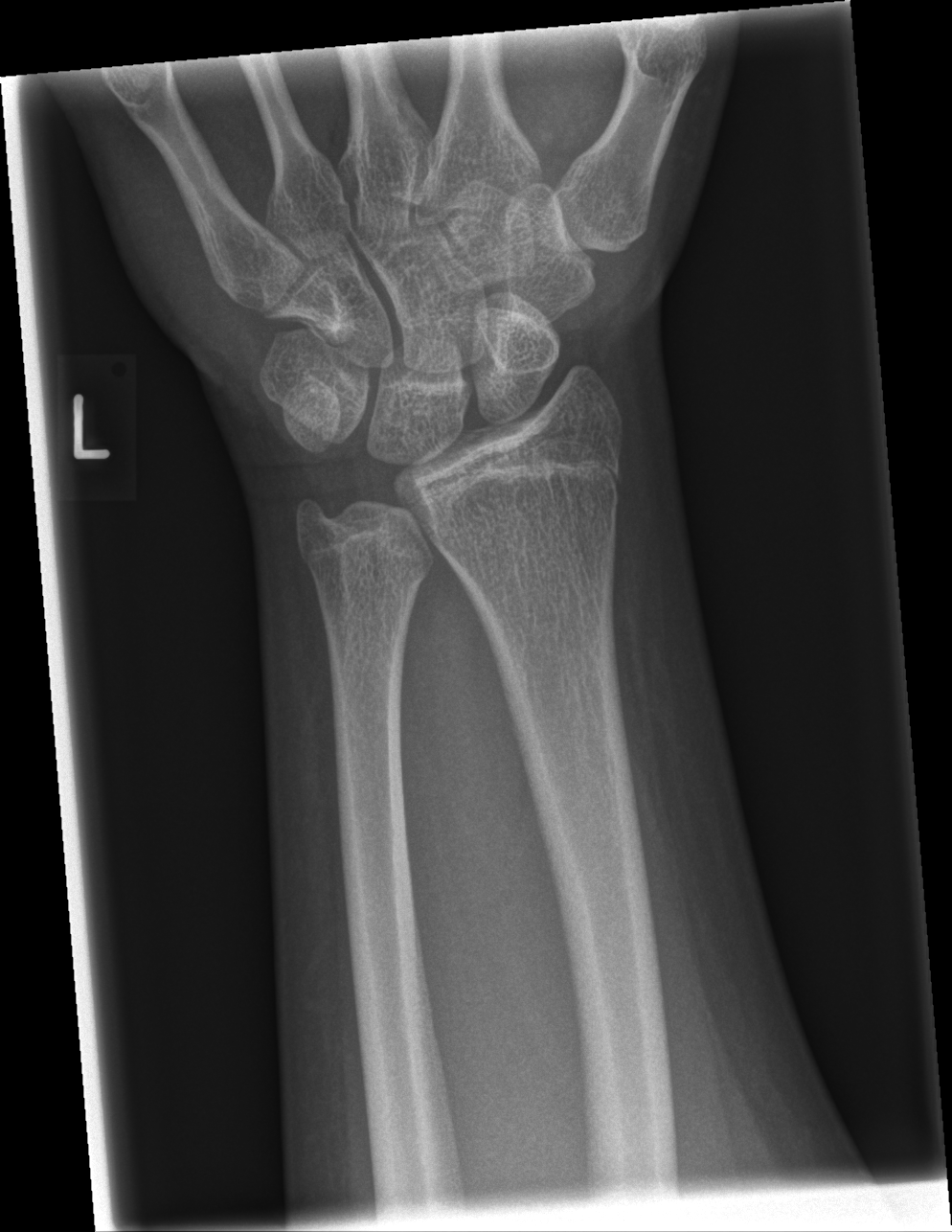
Frontal; left wrist radiograph; age 15.7 y, male; presentation radiograph.
Bone fracture = none labeled